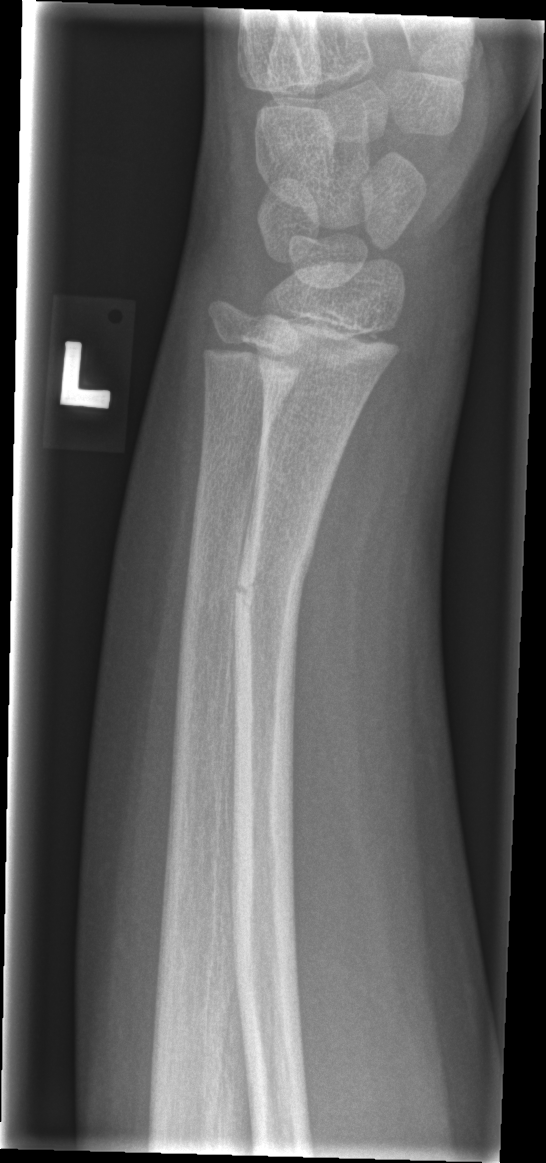

Lat · L plain radiograph of the wrist.
FINDINGS — Fracture classified AO/OTA 22r-D/2.1. Fracture — (230, 552, 309, 634).